PA | left wrist plain radiograph of the wrist | 5.2-year-old boy | 425 x 818 px: 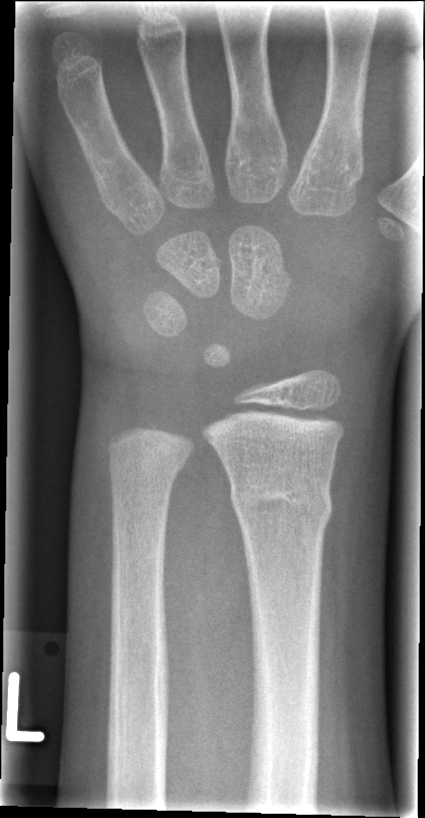 Fx identified at 227,469,335,533
  106,444,189,496. AO/OTA classification: 23-M/2.1.